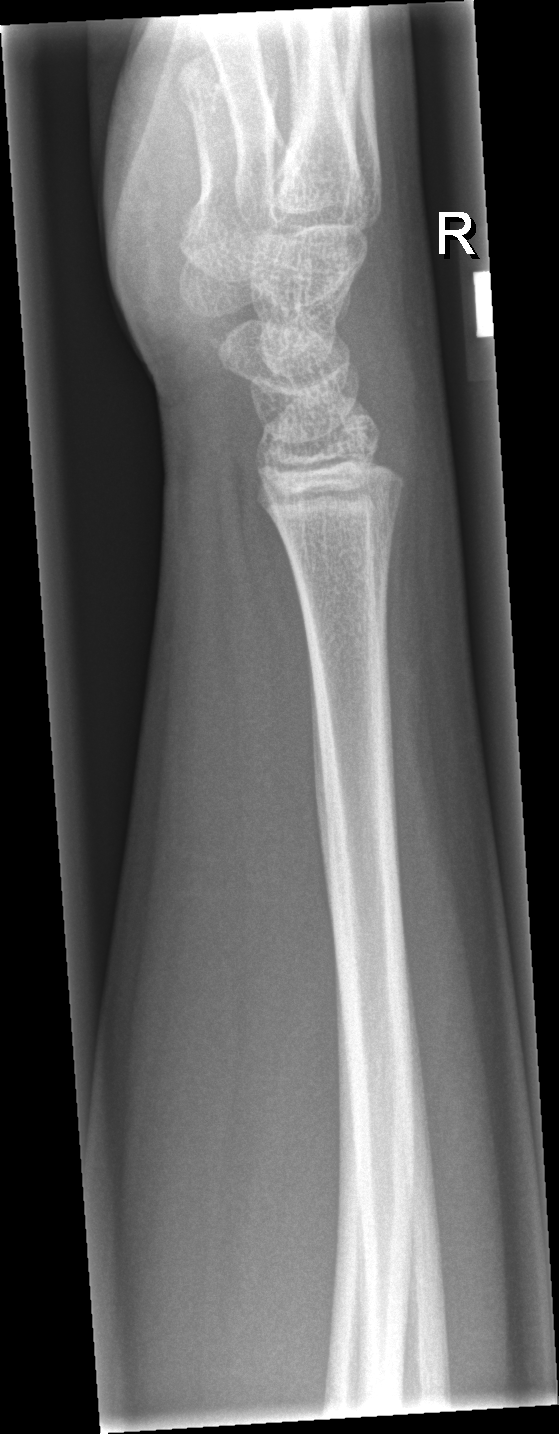
Rt wrist radiograph; lat; male, 10.8 yo; 559 x 1434 px —
FINDINGS: No Fx annotated.